Right wrist X-ray; lat; 3.9y M; 356 x 606 px —

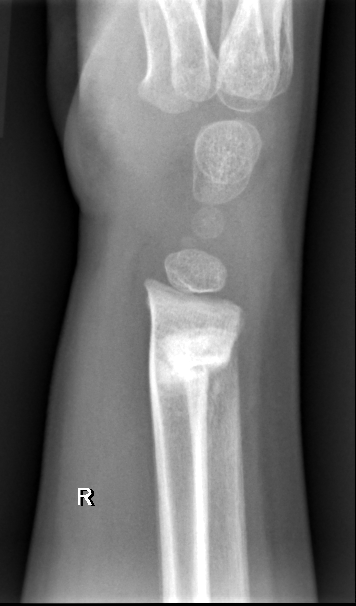
# pixel coordinates, top-left origin, xyxy
fracture: [144, 323, 234, 402]
periostealreaction: [206, 362, 227, 451]